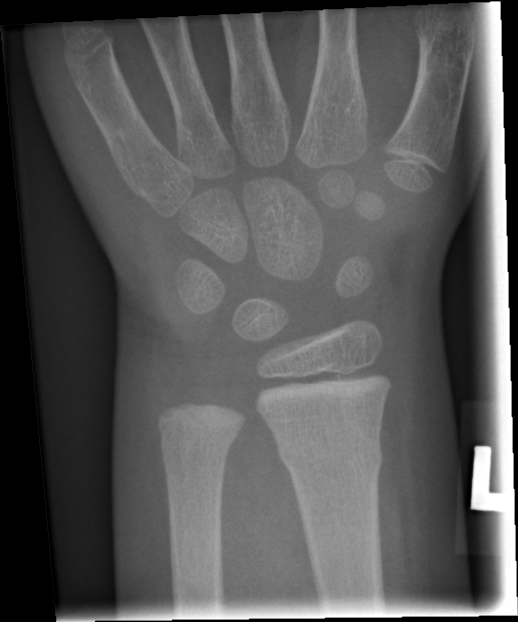

Left wrist plain film · AP view · 4.2y F · Siemens —
Boxes as x1,y1,x2,y2 (top-left / bottom-right, pixel units).
Fx: (275, 430, 387, 483), (156, 419, 243, 473).
AO code 23-M/2.1.